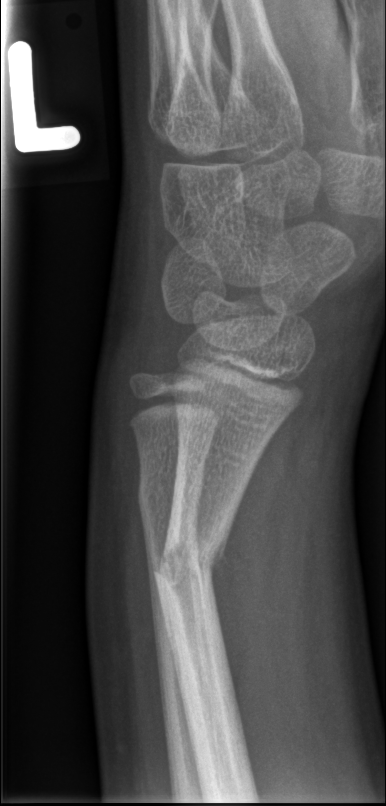

Lateral; left wrist plain radiograph of the wrist; acquired on Siemens; image size 386x806:
Two Fx at (151, 534, 228, 595); (135, 478, 203, 518).